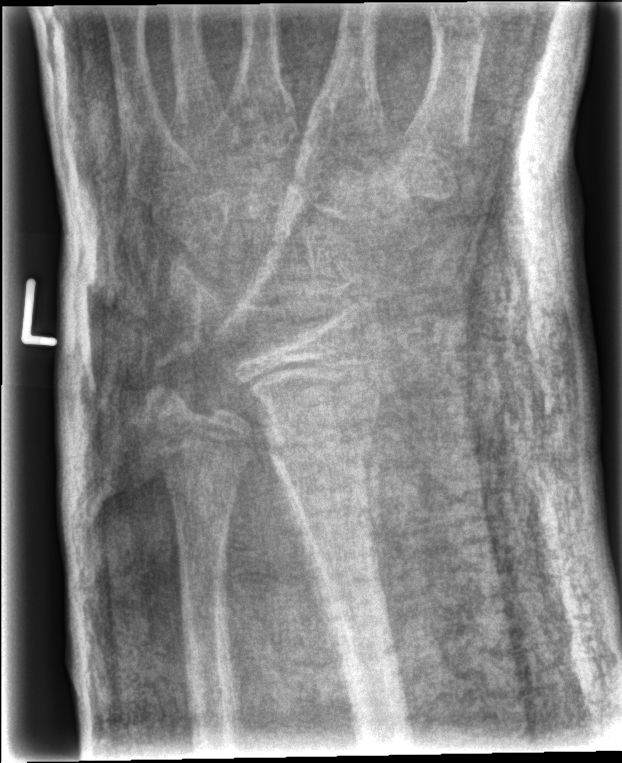

Lt wrist XR, PA/AP, cast present:
FINDINGS — (bounding boxes in image-pixel xyxy) Osteopenic. Periosteal new bone: [272, 453, 346, 672]; [359, 394, 395, 660]. One fracture at [259, 409, 379, 482].